Lateral view | left plain radiograph of the wrist. 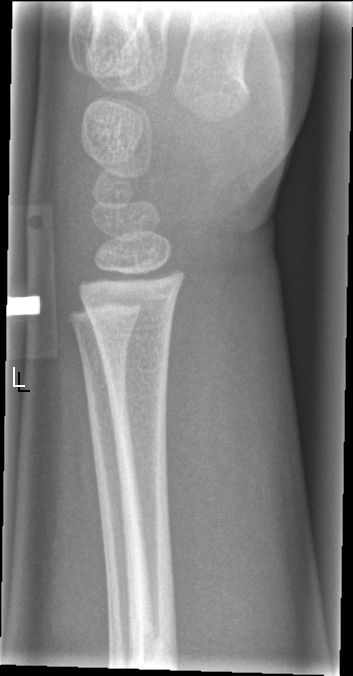 FINDINGS — No fracture annotation.